Rt wrist X-ray; posteroanterior; boy, 10.8 yo; subsequent exam; in cast; image width 89.9 mm 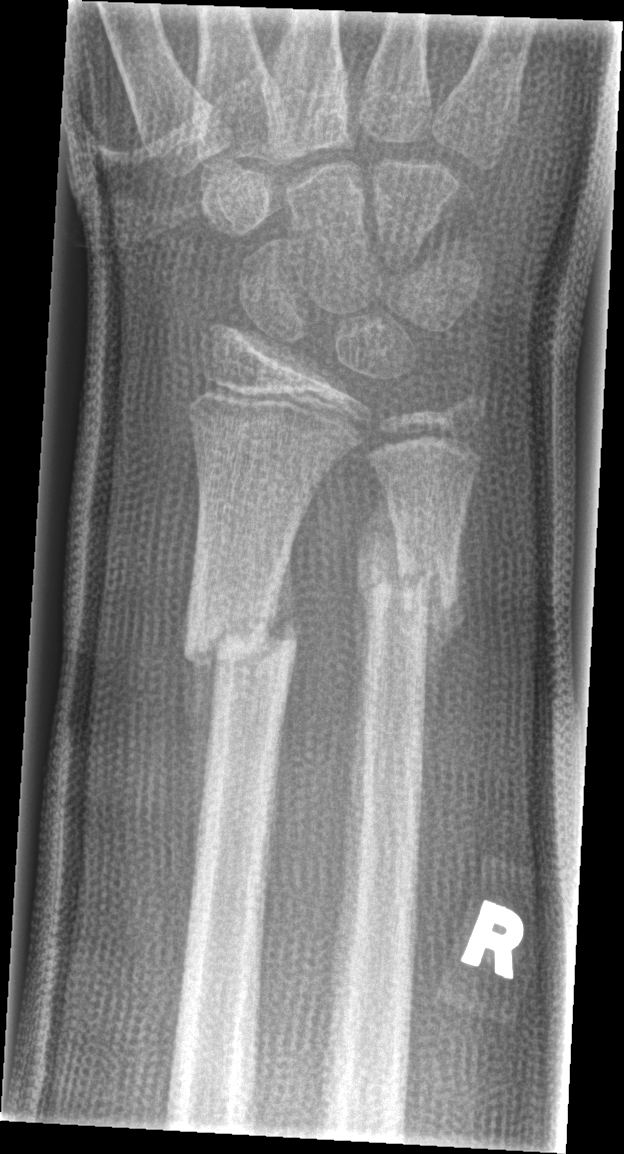

  periostealreaction: 346,488,400,728
  420,522,468,791
  184,650,218,856
  263,545,300,642
  fracture: 182,587,305,687; 355,525,467,625
  ao: 23-M/3.1